L plain radiograph of the wrist · frontal view · image width 78.8 mm · 547x942

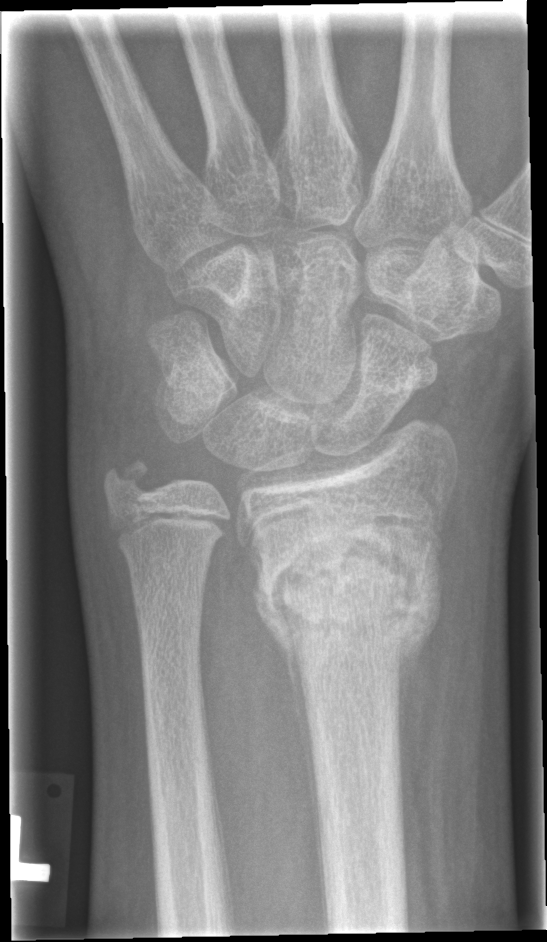 Bone fracture: 2 @ <246,509>-<450,685>, <97,453>-<160,507>
Periosteal reaction: <250,553>-<330,928>; <390,532>-<443,775>